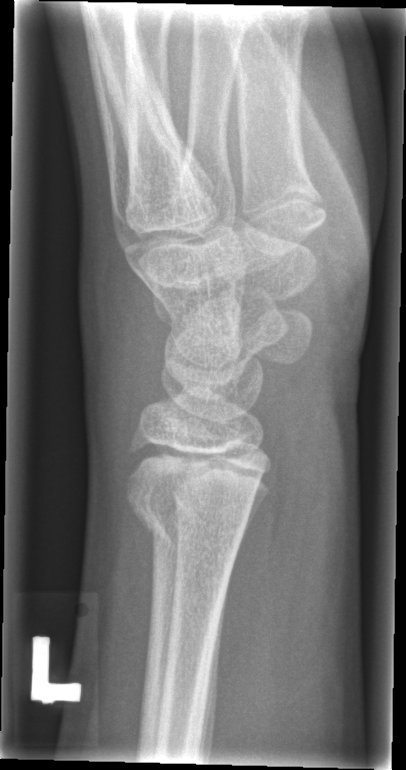

Lateral projection; L wrist plain film; 10-year-old female; acquired on Siemens:
Findings: (bounding boxes in image-pixel xyxy) Fx — 126,482,259,555. Soft-tissue finding identified at 77,239,161,476.